Lateral projection | left wrist radiograph | 10.2y F | acquired on Siemens.

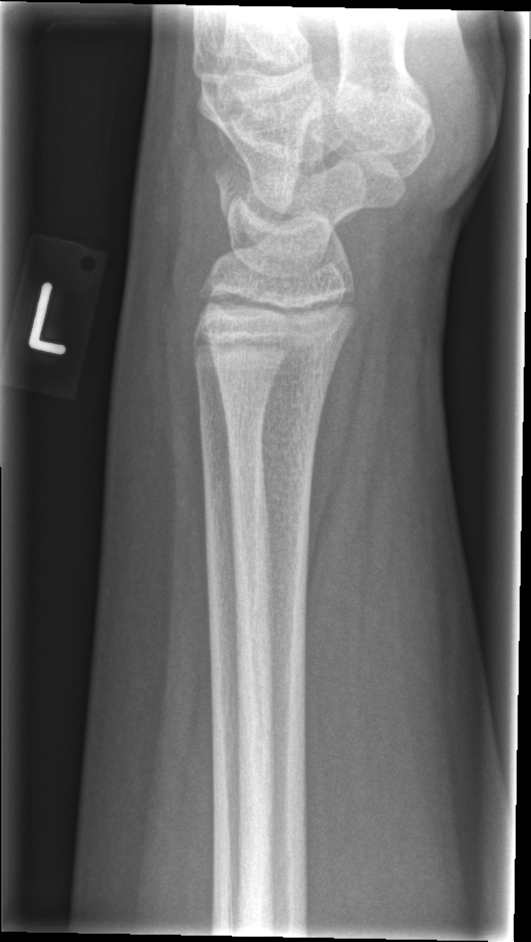

FINDINGS — Fx: none.